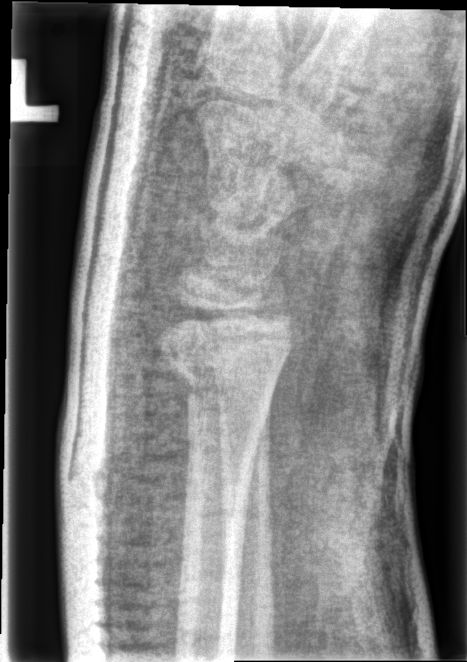

Lt wrist X-ray · lat · 10.7-year-old girl · in cast · 67.2 mm image width
{"_coords": "pixel coordinates, top-left origin, xyxy", "fracture": "1 @ [x1=154, y1=331, x2=294, y2=407]", "periostealreaction": "[x1=168, y1=358, x2=194, y2=462]"}